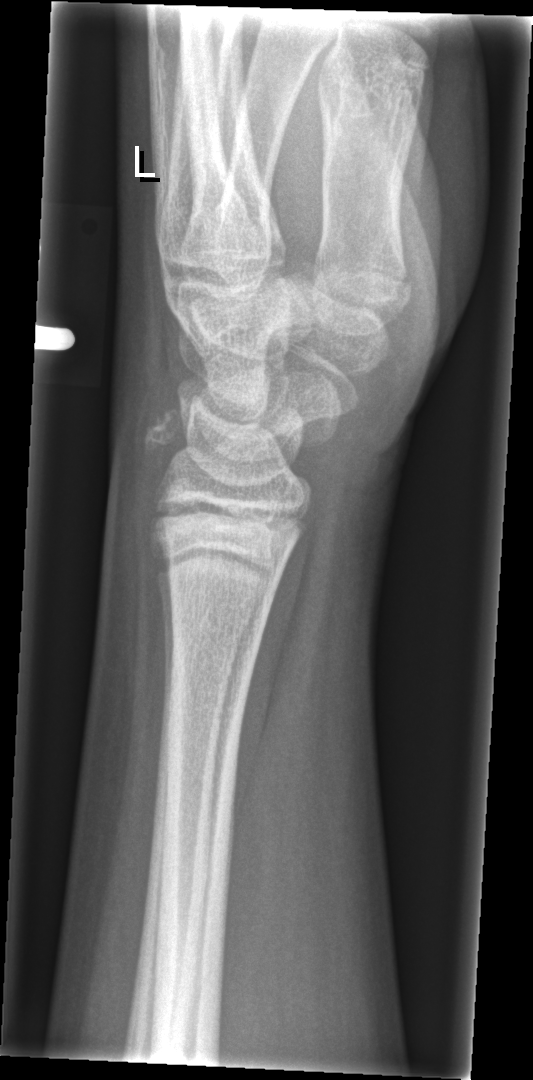 Left wrist radiograph; lateral projection; age 13.5 y, male; index exam
Bone anomaly: 137 402 197 469. No Fx annotated.